AP | left wrist radiograph | female, 3.5 yo | index exam. 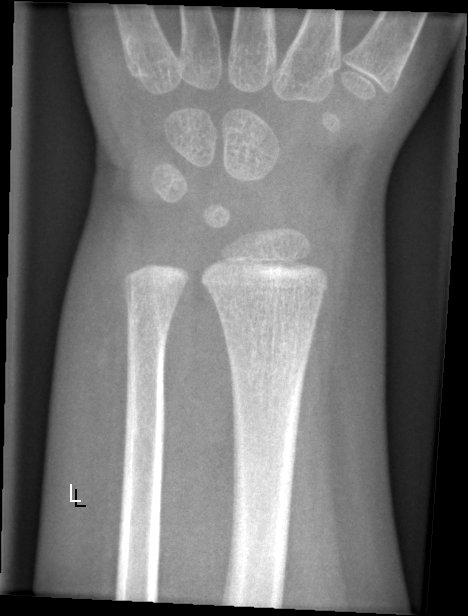

FINDINGS — Fracture: none labeled.